PA/AP view, Rt wrist radiograph, in cast, image size 561x694:
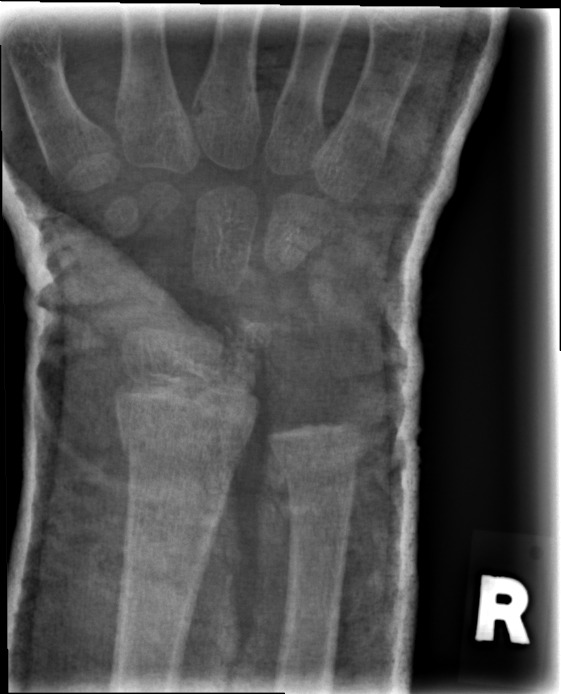 Fracture: 116 412 255 470; 272 432 364 487
AO/OTA: 23r-M/3.1; 23u-M/2.1